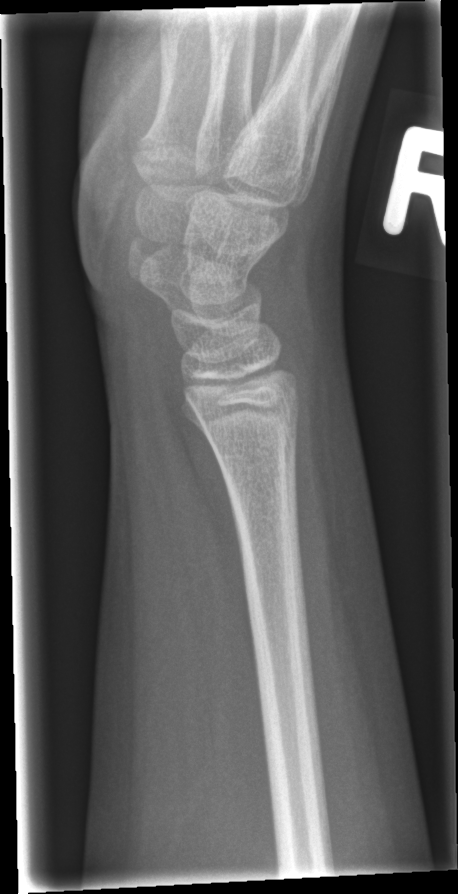 Rt wrist radiograph, lateral projection, age 8.5 y, girl, presentation radiograph, image 66.0 mm wide
Q: Is there a fracture?
A: Fx: none